Frontal, L wrist X-ray, 13.7-year-old male
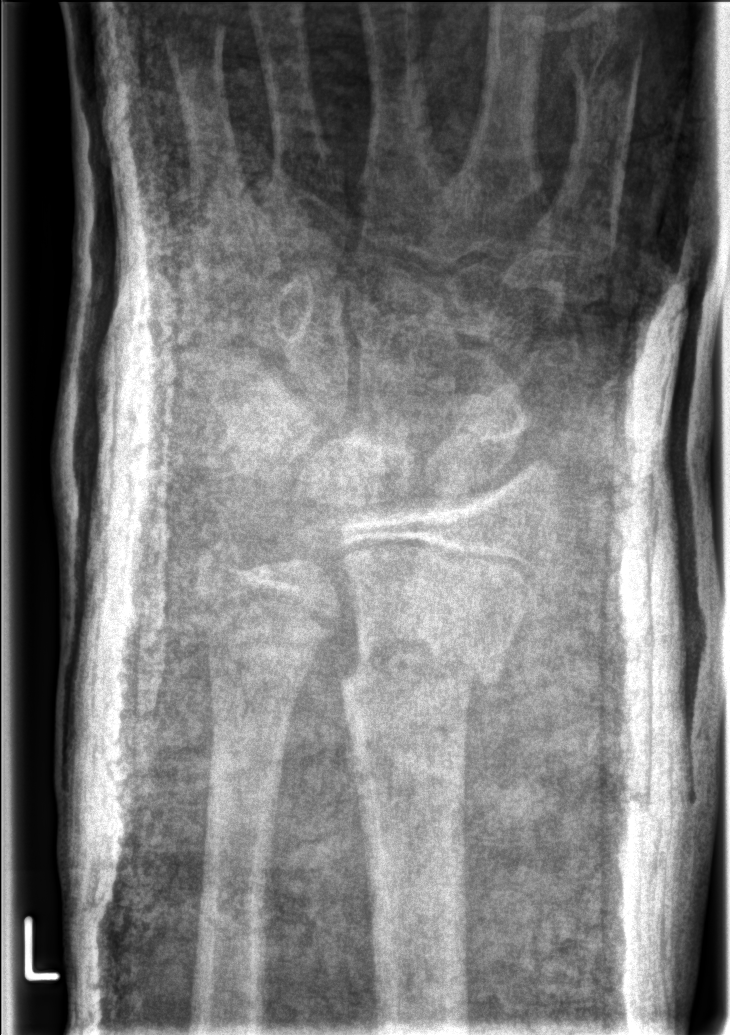

FINDINGS: Fx identified at <335,619>-<503,703>. Fracture classified AO/OTA 23r-M/3.1; 23u-E/7.